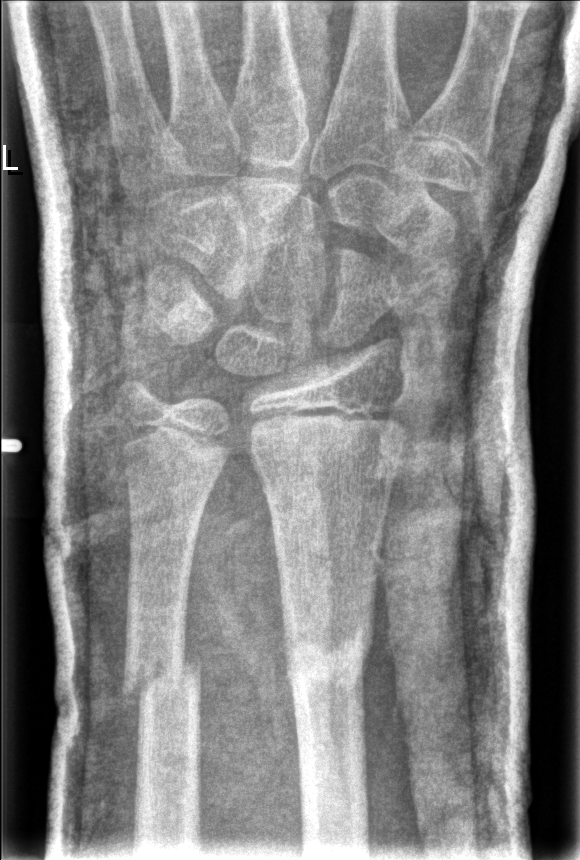

Left pediatric wrist radiograph · PA/AP view · male, 10.4 yo · subsequent exam · cast in situ
Coordinates are [x1, y1, x2, y2] in image pixels. Two Fx at (276, 619, 378, 699), (115, 639, 206, 720). Fracture classified AO/OTA 23-M/3.1.